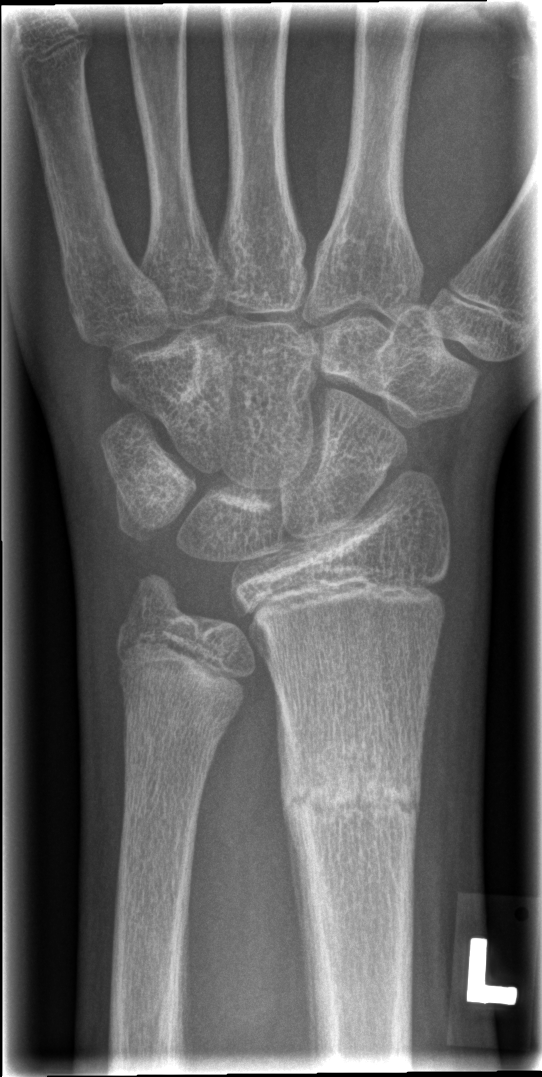

Frontal projection | left wrist radiograph | male, 14.5 yo
FINDINGS — Decreased bone density (osteopenia). Bone variant — 104 543 288 758. One fracture at 281 749 425 851. Periosteal reaction — 285 803 316 1065. AO code 23r-M/3.1; 23u-M/2.1.